Lateral view · L wrist radiograph · boy, 10.3 yo.

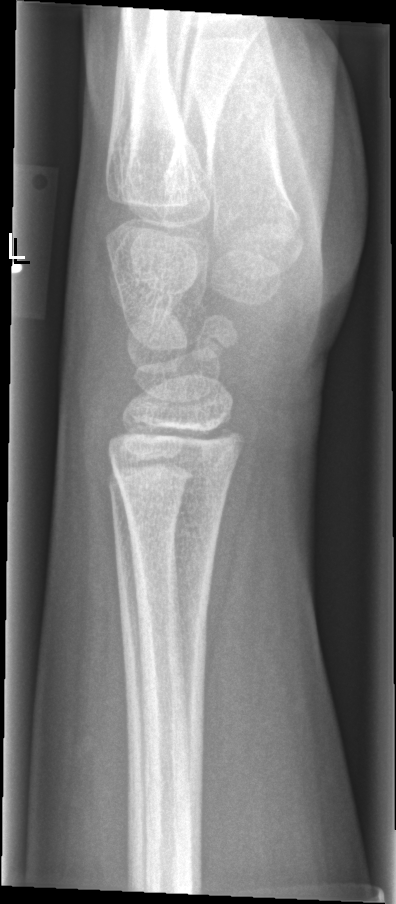

No fracture labeled.